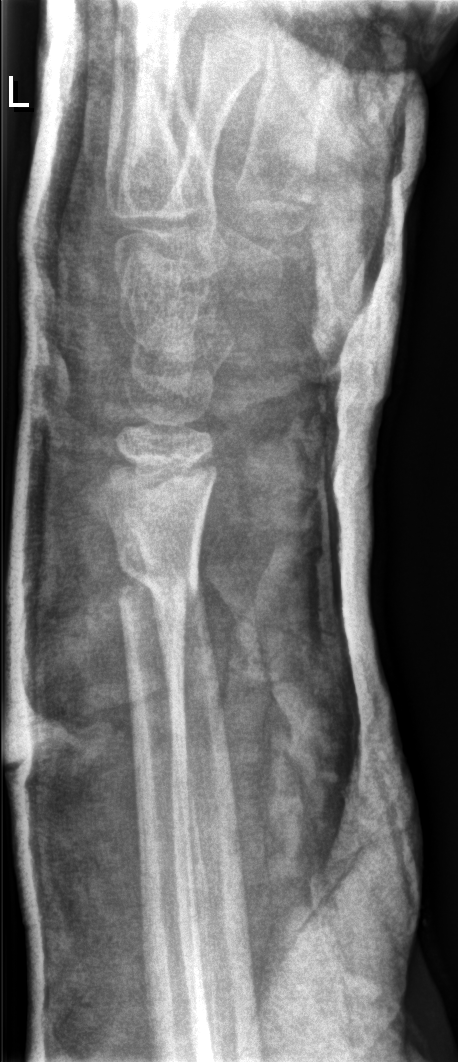
Lt wrist plain film · lateral view · subsequent exam · cast present
Findings: Fracture — 114 546 204 619.